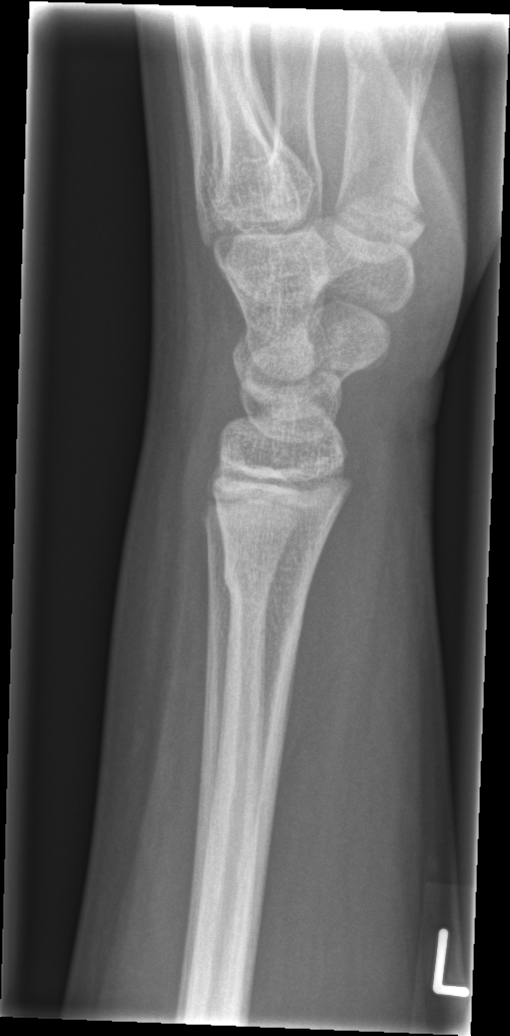

Lt wrist radiograph; lateral view; pediatric patient (male, age 13.7); acquired on Siemens
• Pixel coordinates, top-left origin, xyxy.
• AO/OTA classification: 23r-M/2.1.
• Fracture — 221 549 315 615.
• Positive pronator fat-pad sign — 277 451 387 778.